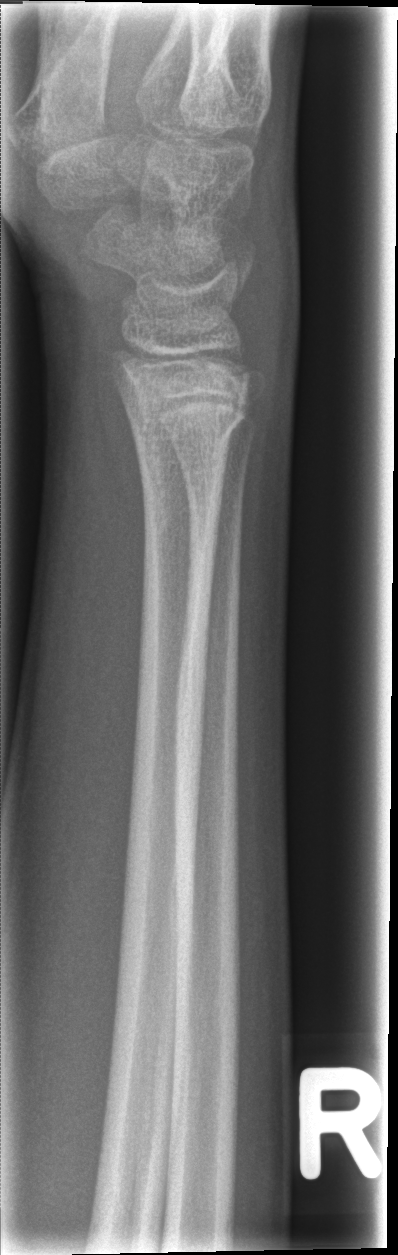
Lateral · R pediatric wrist radiograph · female, 10.9 yo:
Q: Fracture present?
A: One bone fracture at <117,380>-<252,453>
Q: AO code?
A: Fracture classified AO/OTA 23r-M/2.1